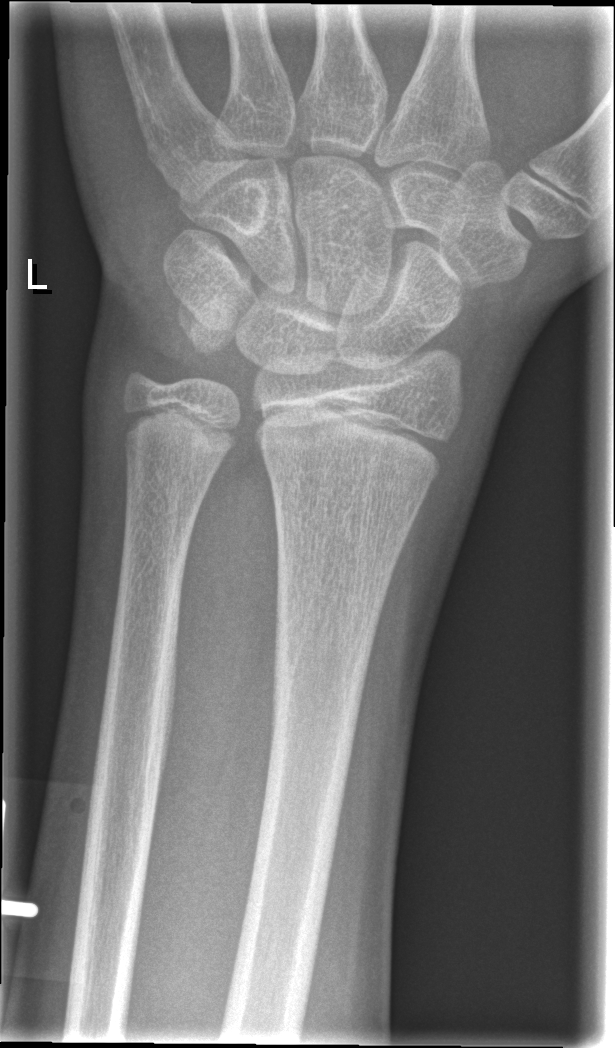
Left wrist pediatric wrist radiograph · posteroanterior · pediatric patient (boy, age 13.1) · equivocal findings · image size 615x1048.
Fx: none labeled